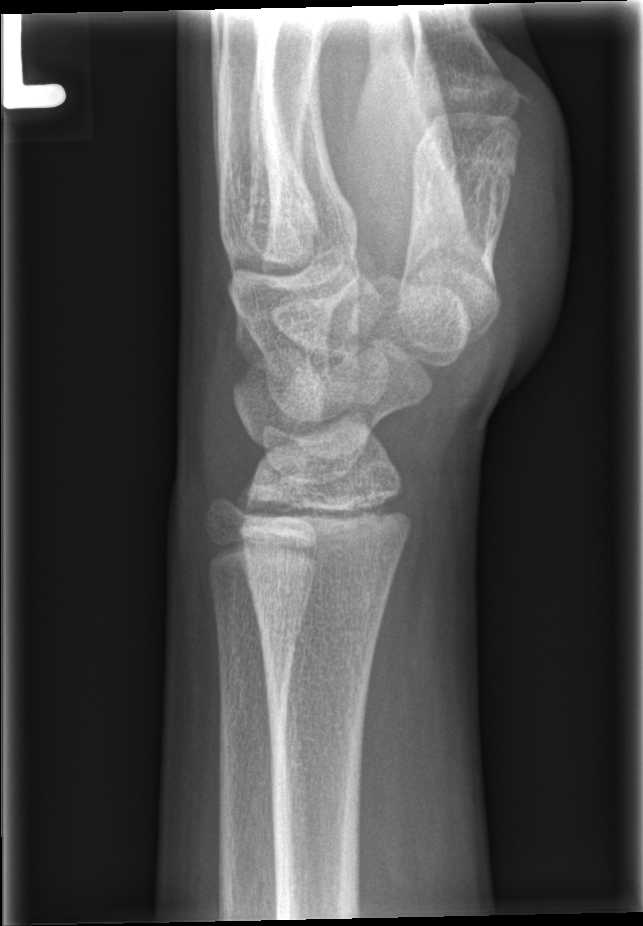
Left wrist plain radiograph of the wrist | lat view | male, 12.7 yo —
Fx = none labeled